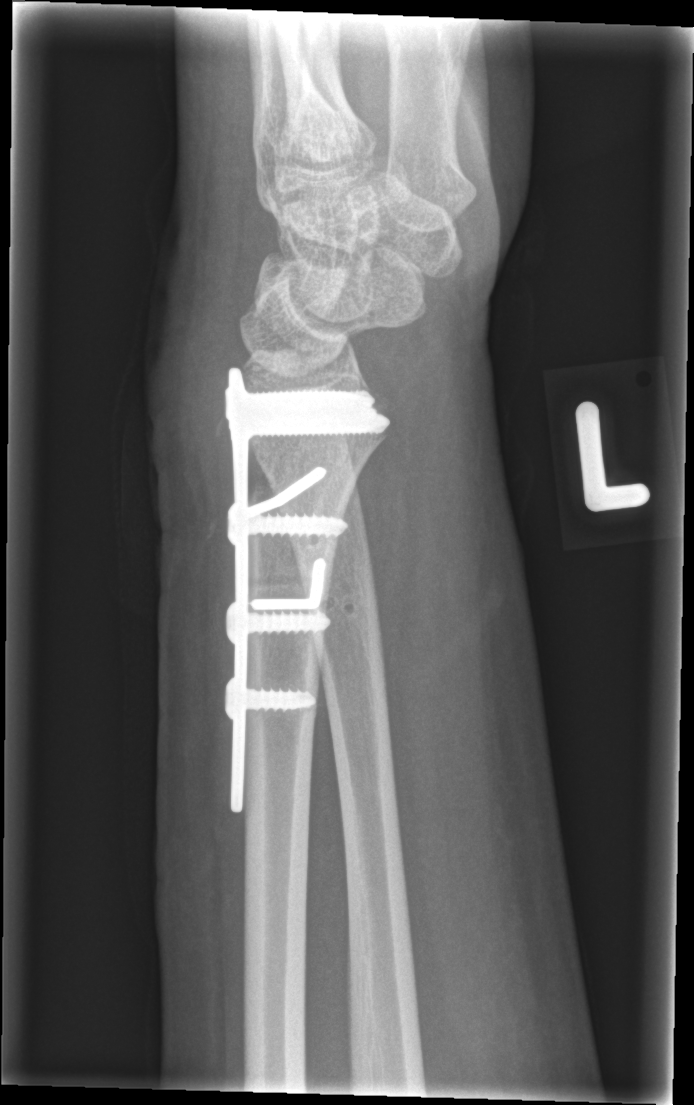

Lateral view · L wrist X-ray · pediatric patient (female, age 15.4) · follow-up study · detector: Siemens · image width 99.9 mm —
# coordinates are [x1, y1, x2, y2] in image pixels
boneanomaly: (324, 591, 364, 620)
metal: 1 @ (225, 367, 388, 814)
fracture: present but not clearly seen in this view